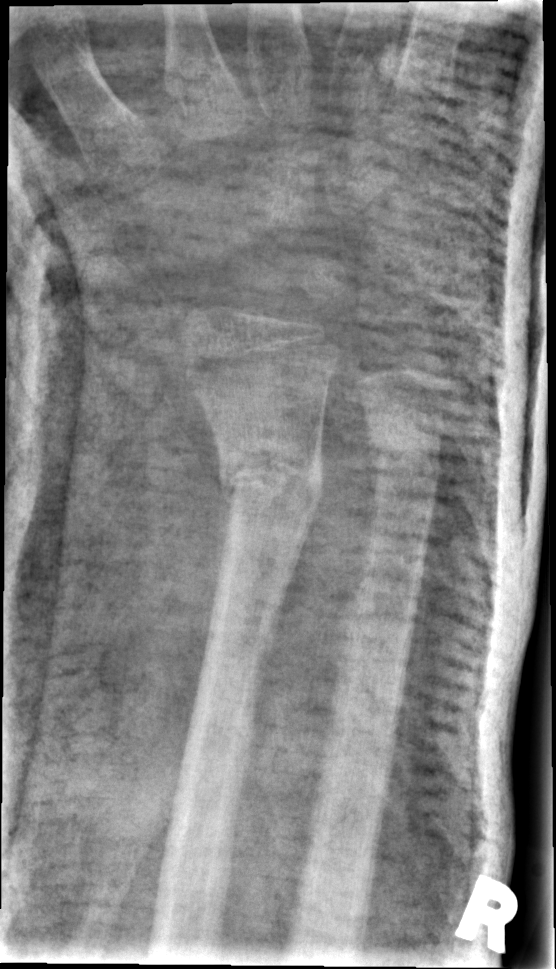
PA; right wrist plain film; 6.4y M; cast in situ
Bone fracture: bbox(211, 444, 323, 515), bbox(364, 425, 446, 483).